AP projection | left wrist pediatric wrist radiograph | detector: Siemens

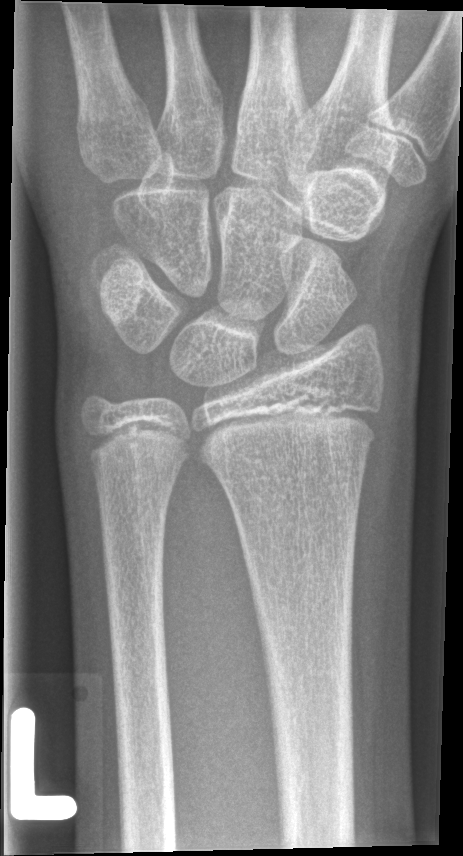

Fracture: none labeled.